Lateral projection · left wrist plain radiograph of the wrist · girl, 4.7 yo · presentation radiograph.
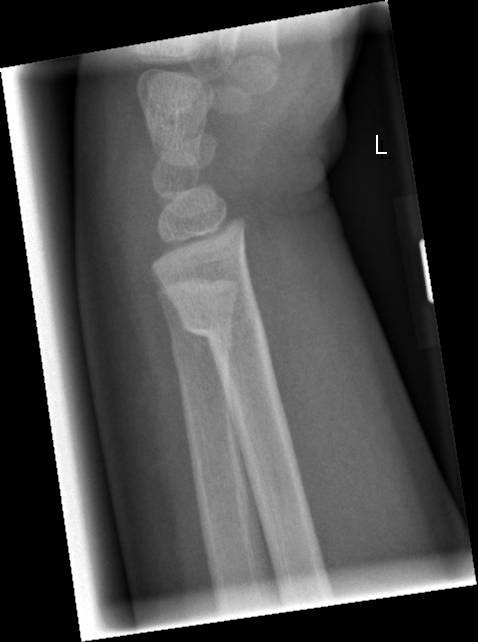 Fracture identified at (178, 298, 270, 356), (169, 328, 234, 378).